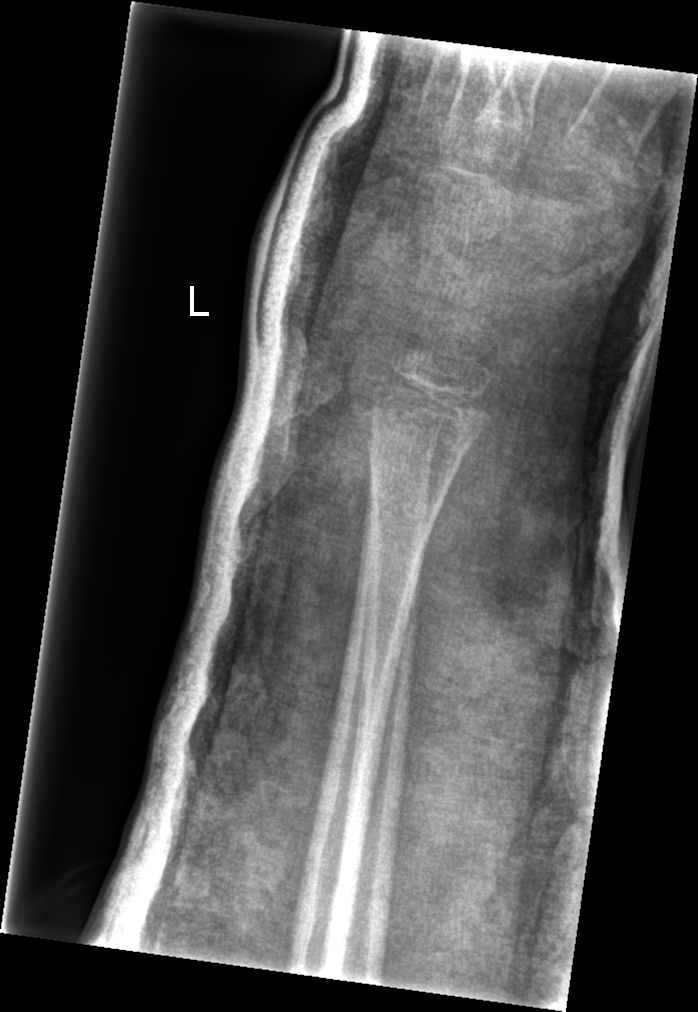
Lateral view | L wrist X-ray | 7.1-year-old male | 100.5 mm image width | 698 by 1012 pixels
fracture = none labeled